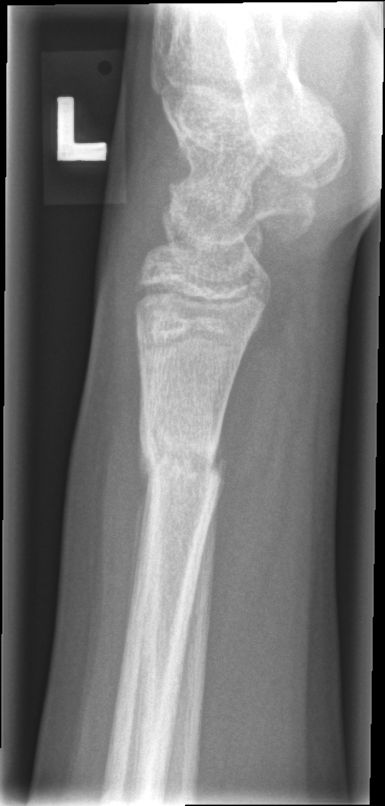
L pediatric wrist radiograph, lat, 10-year-old female, subsequent exam —
Pixel coordinates, top-left origin, xyxy. AO code 23r-M/3.1; 23u-M/2.1; 23u-E/7. Fx — 135 419 229 501. One periosteal thickening at 129 448 149 625. Reduced bone mineral density.